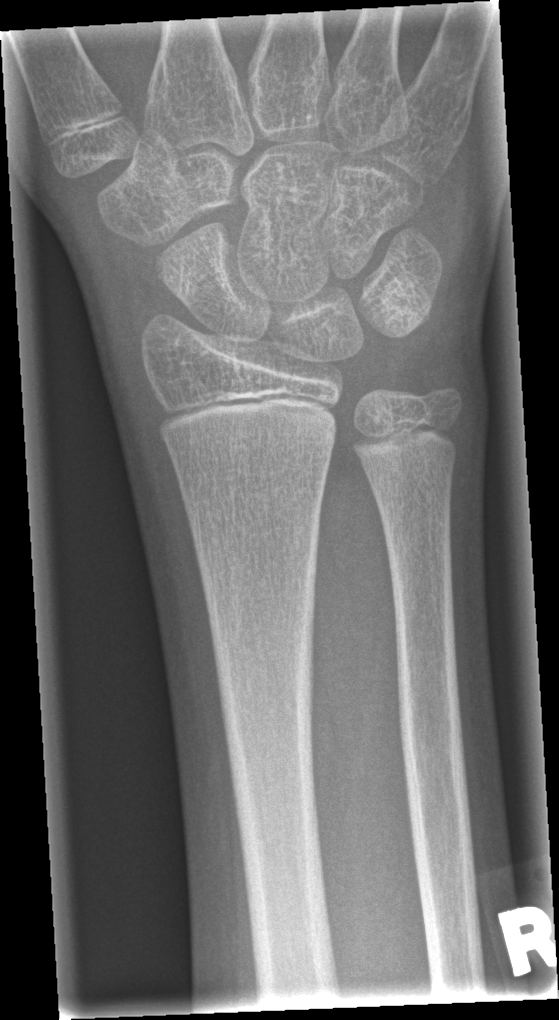

Rt wrist X-ray · frontal view · initial study · acquired on Siemens
FINDINGS: No fracture bounding box.